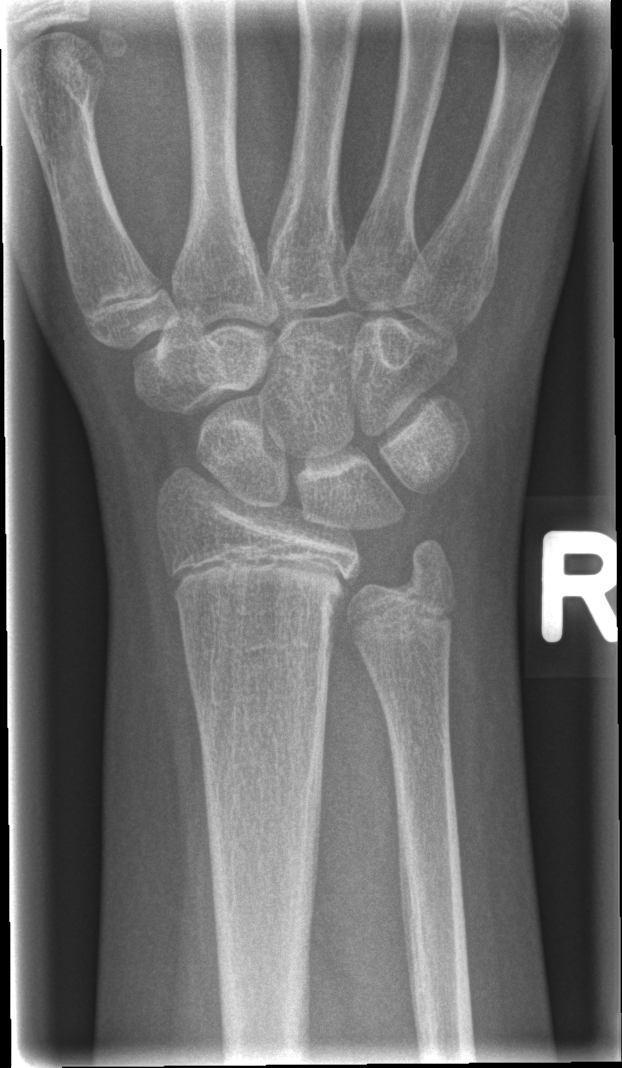

Frontal | R pediatric wrist radiograph | 13.4y F | presentation radiograph | image 89.6 mm wide | 622 x 1068 px
No fracture labeled.